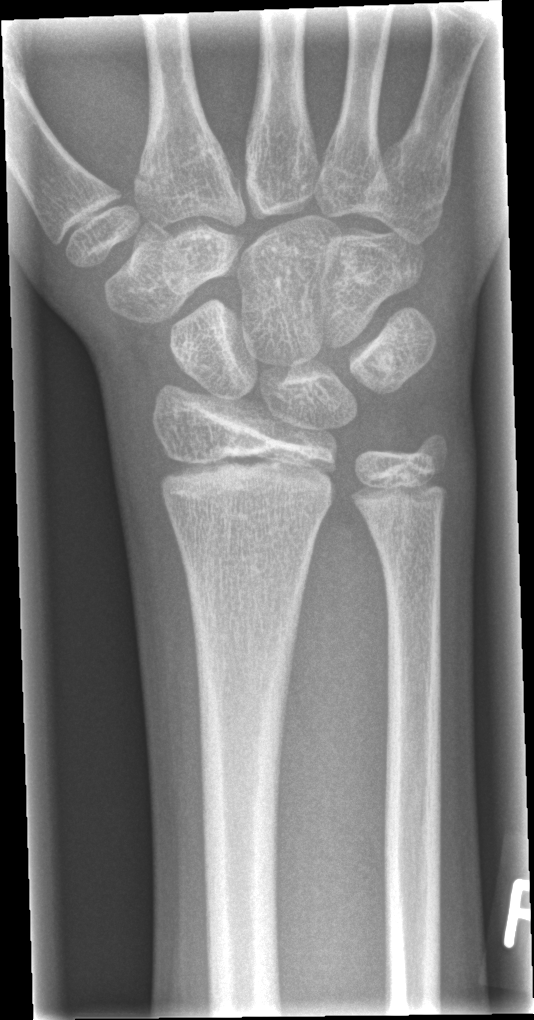 PA view | R wrist plain film | boy, 13.5 yo | equivocal findings | 76.9 mm image width:
Fracture present but not clearly seen in this view.